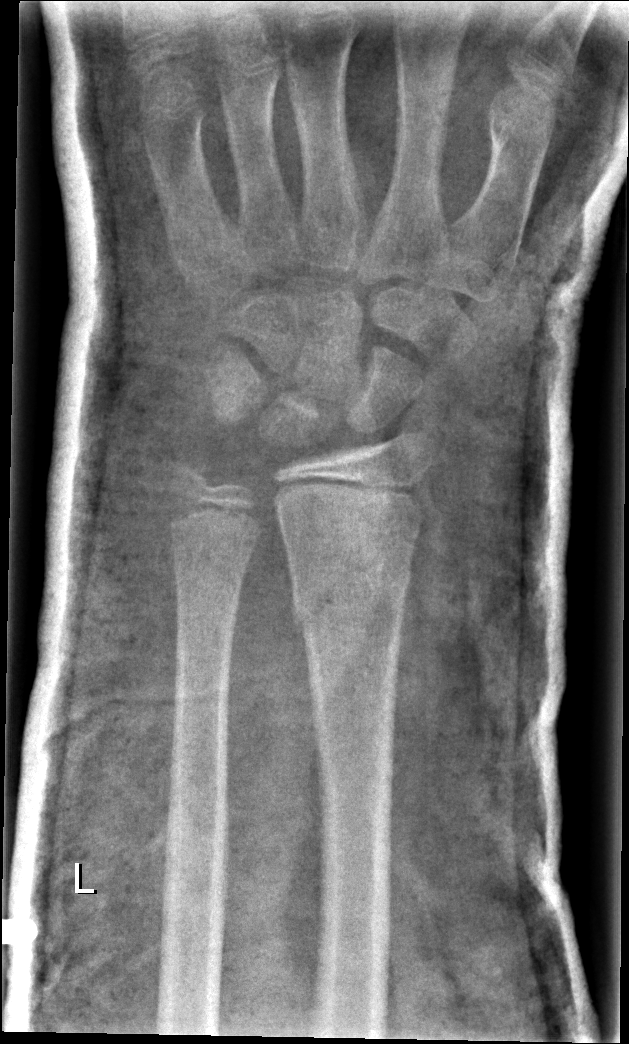
PA, left wrist radiograph, 8.2y F, imaged through cast —
Findings: (bounding boxes in image-pixel xyxy) Fracture — <287,553>-<415,642>. Fracture classified AO/OTA 23r-M/3.1.